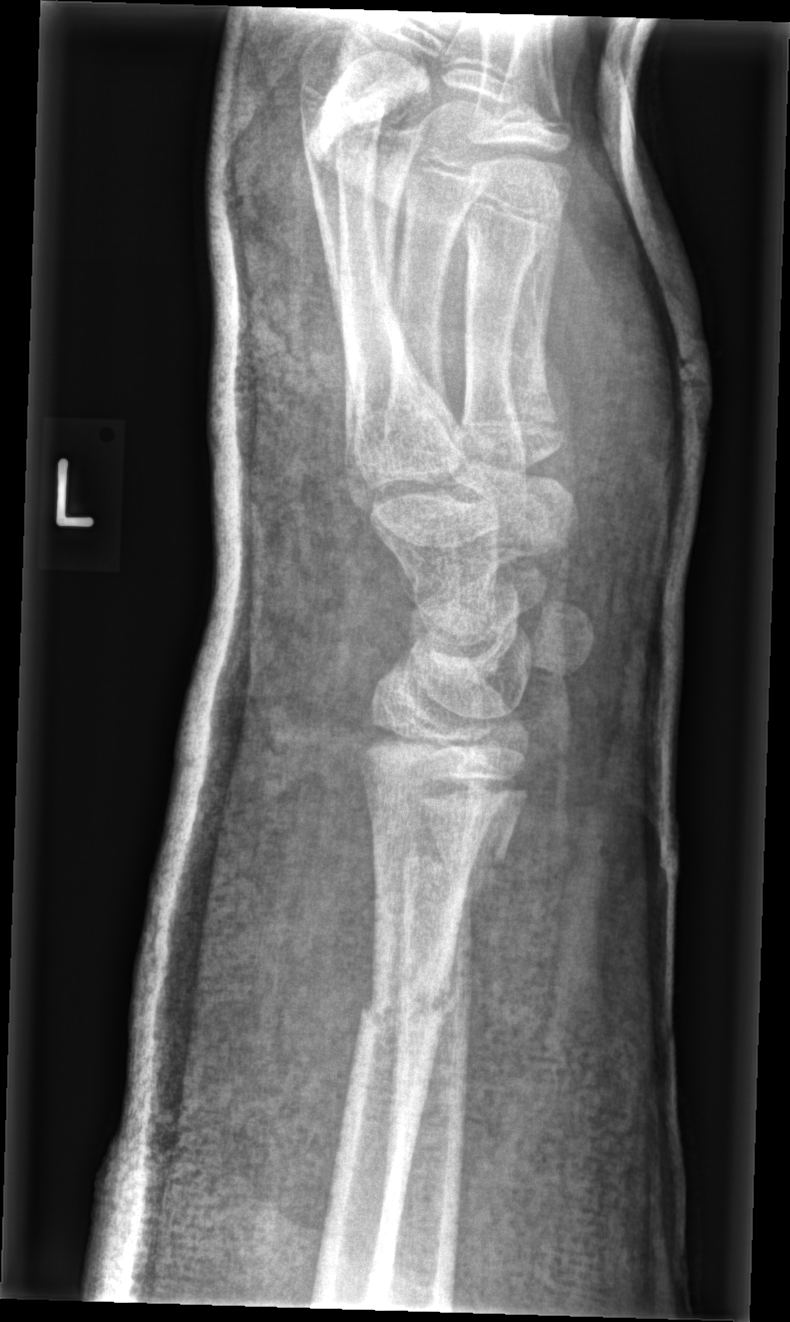

L wrist radiograph · lat view · 790 x 1322 px —
Findings: Fx: <396,830>-<513,909>, <348,973>-<473,1045>.